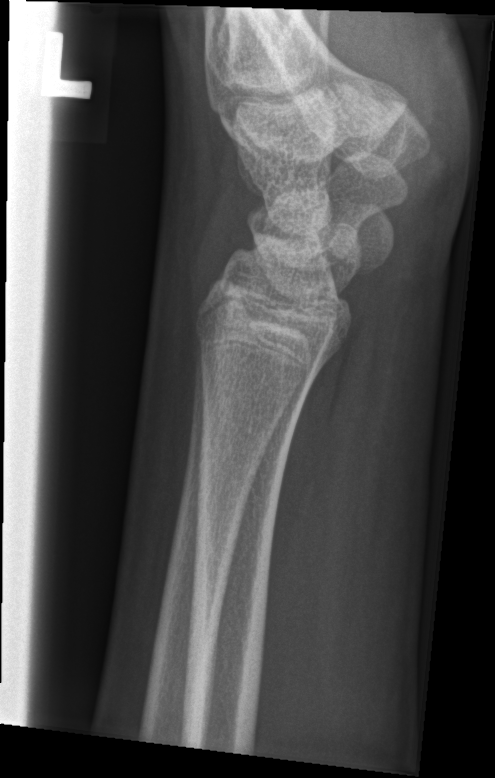

Lat projection, Lt wrist plain film, index exam, Siemens, image size 495x778 —
No Fx annotated.